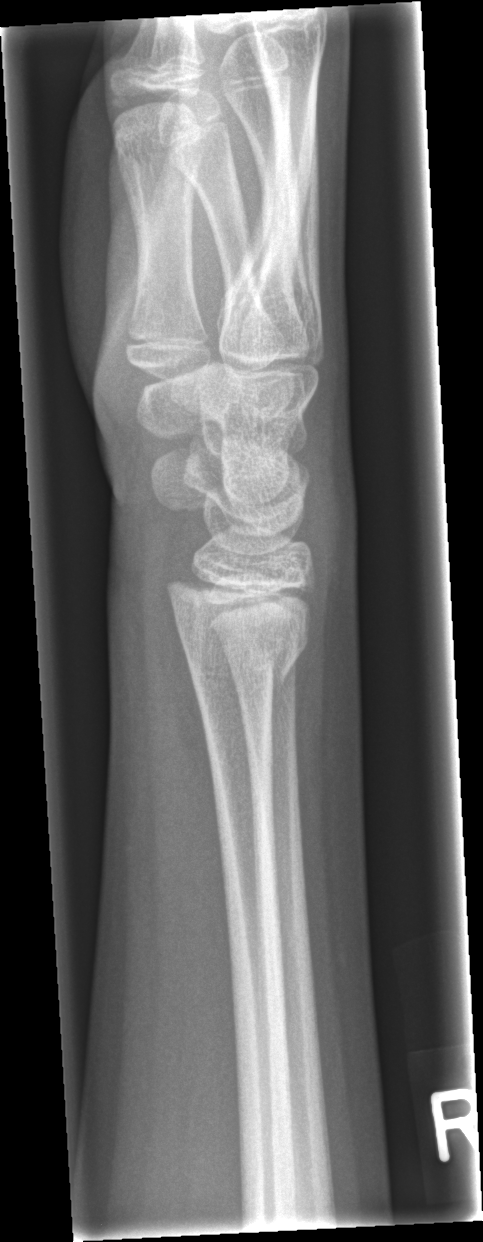

Lat · right wrist radiograph · 11.5-year-old female · 483 x 1242 px
Findings: Bone fracture identified at (157, 566, 320, 696).